PA view, left wrist radiograph, 10.2y F, cast present, Siemens, 573x1072: 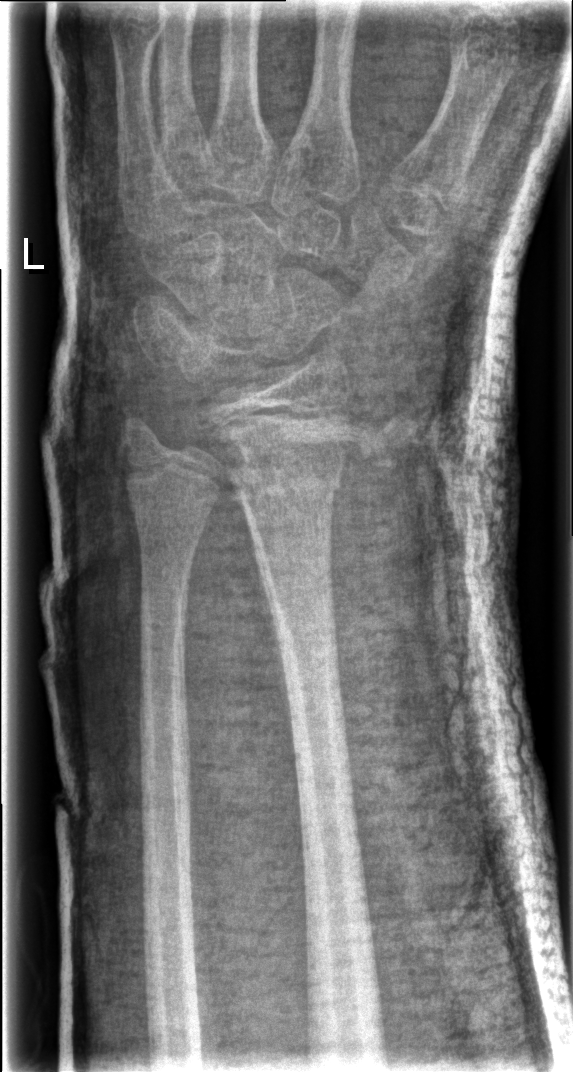

Findings: Fracture — 231,457,347,511. AO code 23r-M/3.1; 23u-M/2.1.